Right wrist plain film | lat
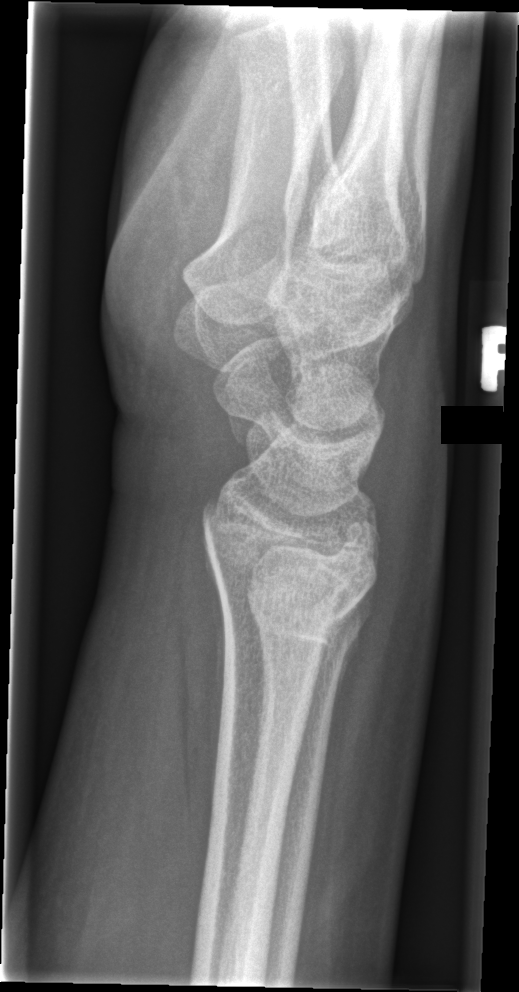
* Soft-tissue swelling identified at [x1=362, y1=310, x2=449, y2=644].
* Fx identified at [x1=200, y1=498, x2=386, y2=639].